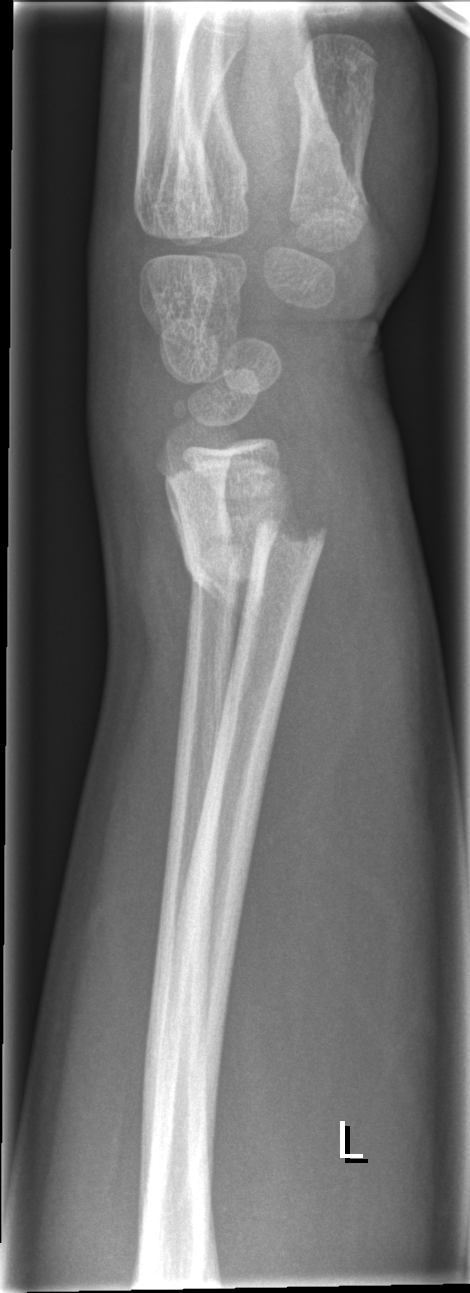
Left wrist plain radiograph of the wrist; lateral projection
Bone fracture — (175, 475, 320, 594).
Positive pronator fat-pad sign: (258, 419, 377, 852).